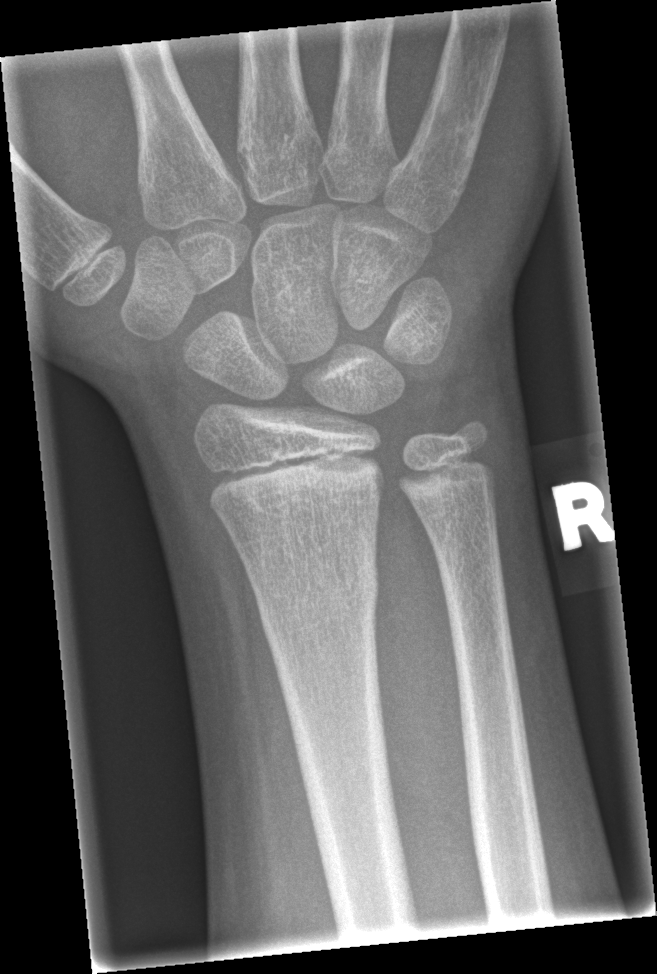

Posteroanterior projection; R pediatric wrist radiograph; presentation radiograph; image size 657x974 —
{
  "fracture": "[256, 566, 381, 649]"
}